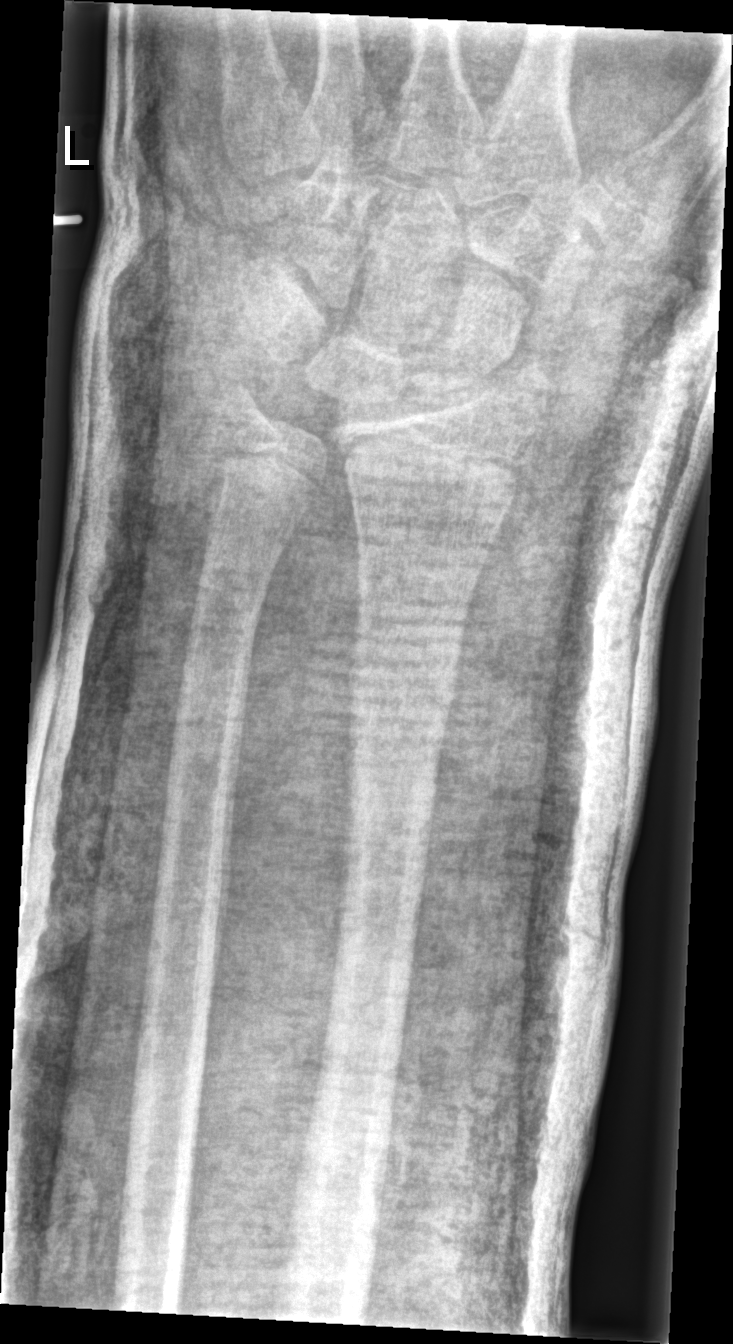
Frontal | L pediatric wrist radiograph | in cast | 733 by 1344 pixels.
Boxes as x1,y1,x2,y2 (top-left / bottom-right, pixel units).
Bone fracture — [342, 629, 466, 754].